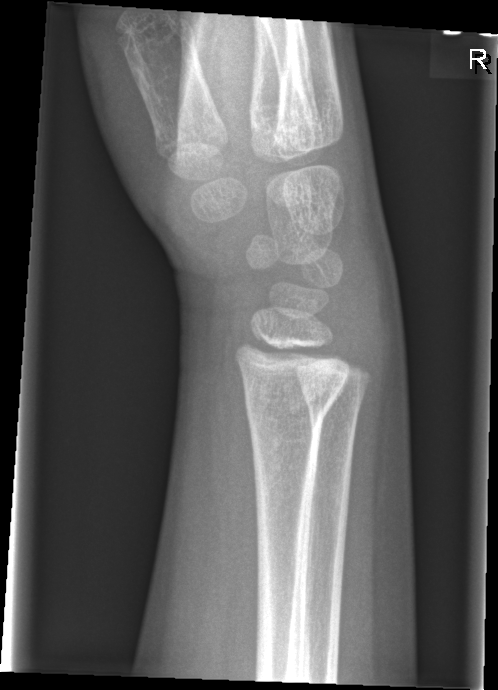 Rt wrist radiograph | lateral | 5.7-year-old girl | 498 x 690 px
fracture: 238,378,347,439